Right wrist radiograph · posteroanterior —
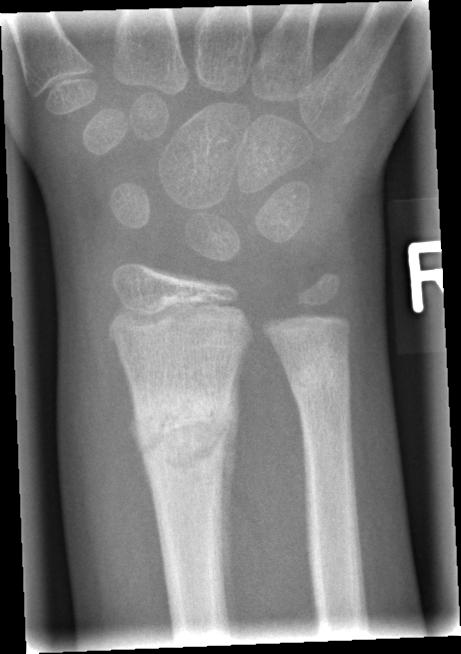 (pixel coordinates, top-left origin, xyxy)
periosteal thickening = bbox(220, 342, 249, 635), bbox(118, 350, 156, 503)
Fx = 2 @ bbox(128, 383, 241, 481), bbox(285, 349, 355, 417)